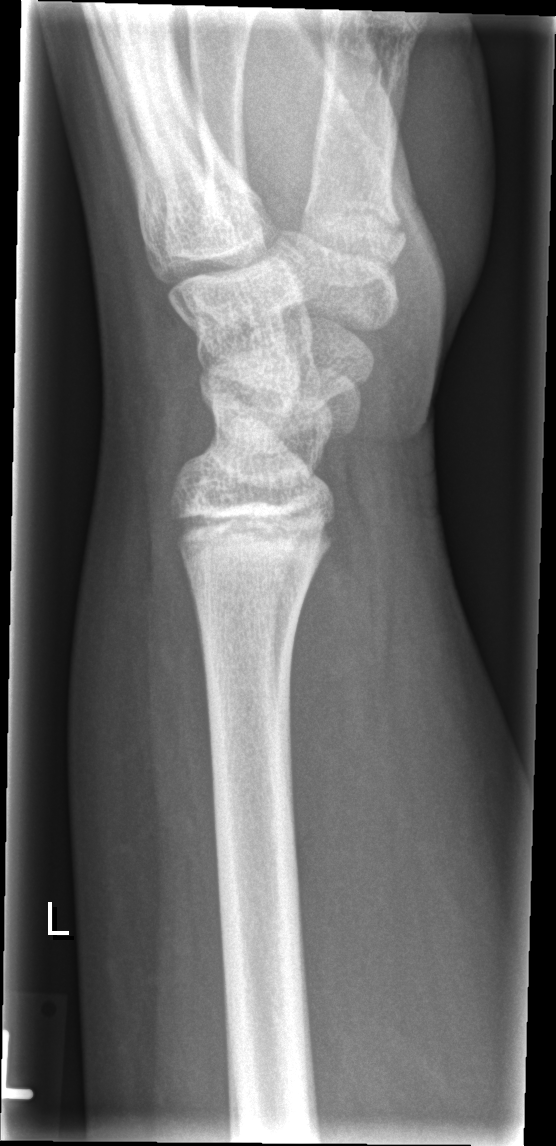

Lateral view · left wrist pediatric wrist radiograph · 13y M · index exam —
Bone fracture: none labeled